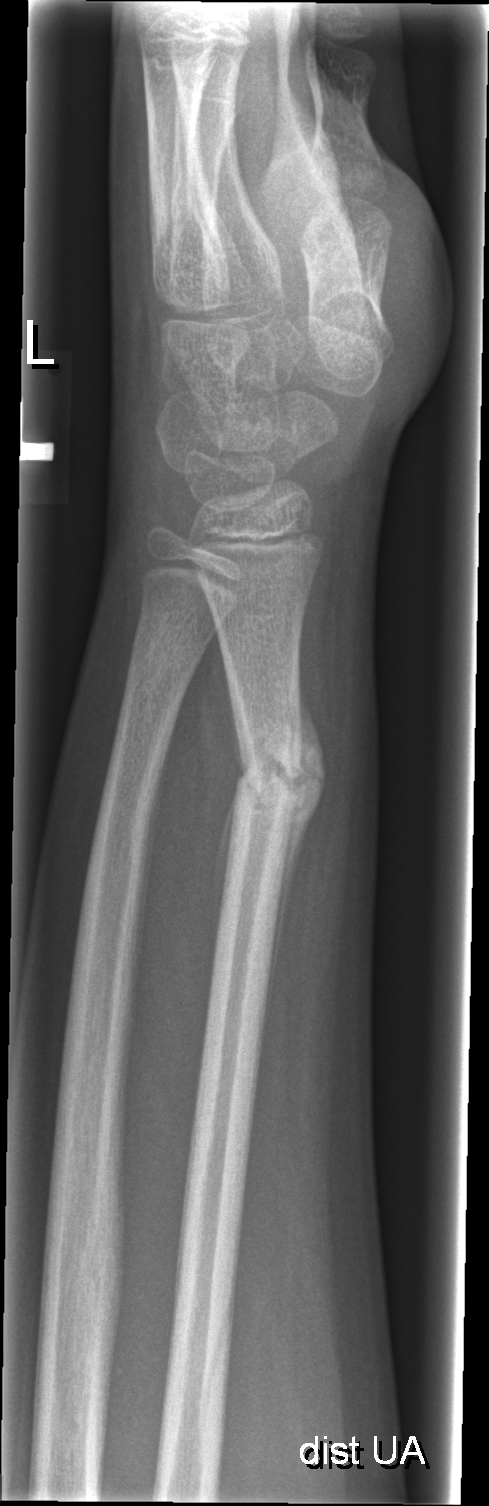
Lateral projection; L plain radiograph of the wrist; 70.4 mm image width; 489 by 1506 pixels
periostealreaction: 265,676,327,1021; 214,790,243,930
ao: 23r-M/3.1; 23u-M/2.1
fracture: 231,719,311,824 | 121,612,208,704
osteopenia: present